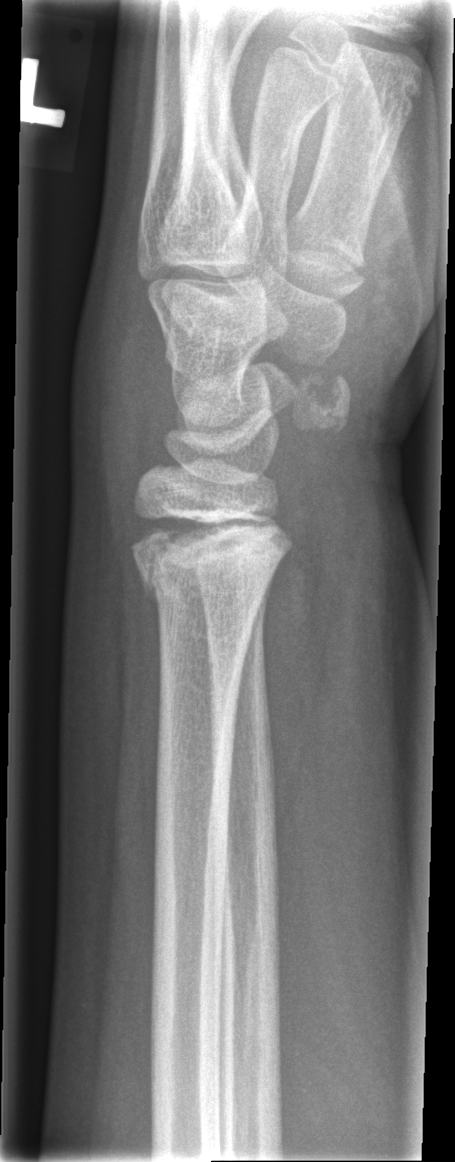
Lateral view | left wrist radiograph | 11.1-year-old boy
  ao: 23r-E/2.1
  fracture: 1 @ 128 528 283 615